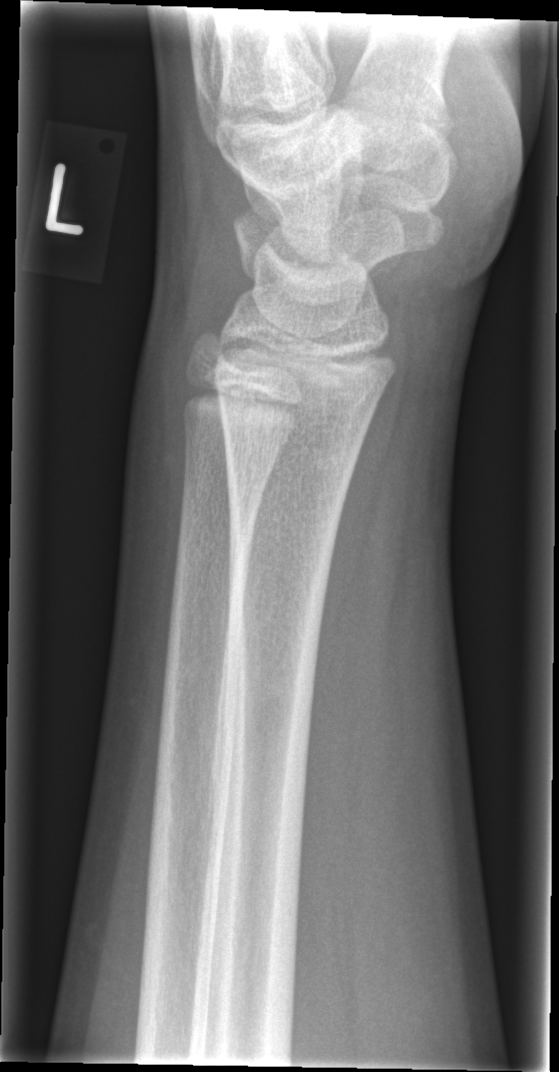 Lat projection · Lt wrist XR · initial study —
- No fracture annotation.